Rt plain radiograph of the wrist, lateral projection, pediatric patient (boy, age 11.6). 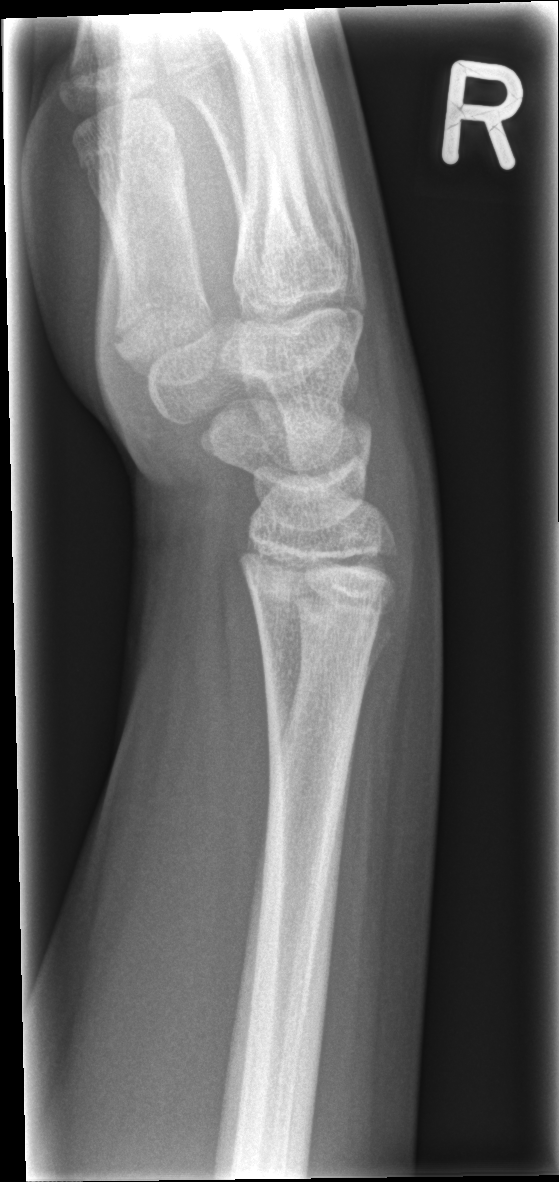

Q: Is there a fracture?
A: No fracture bounding box